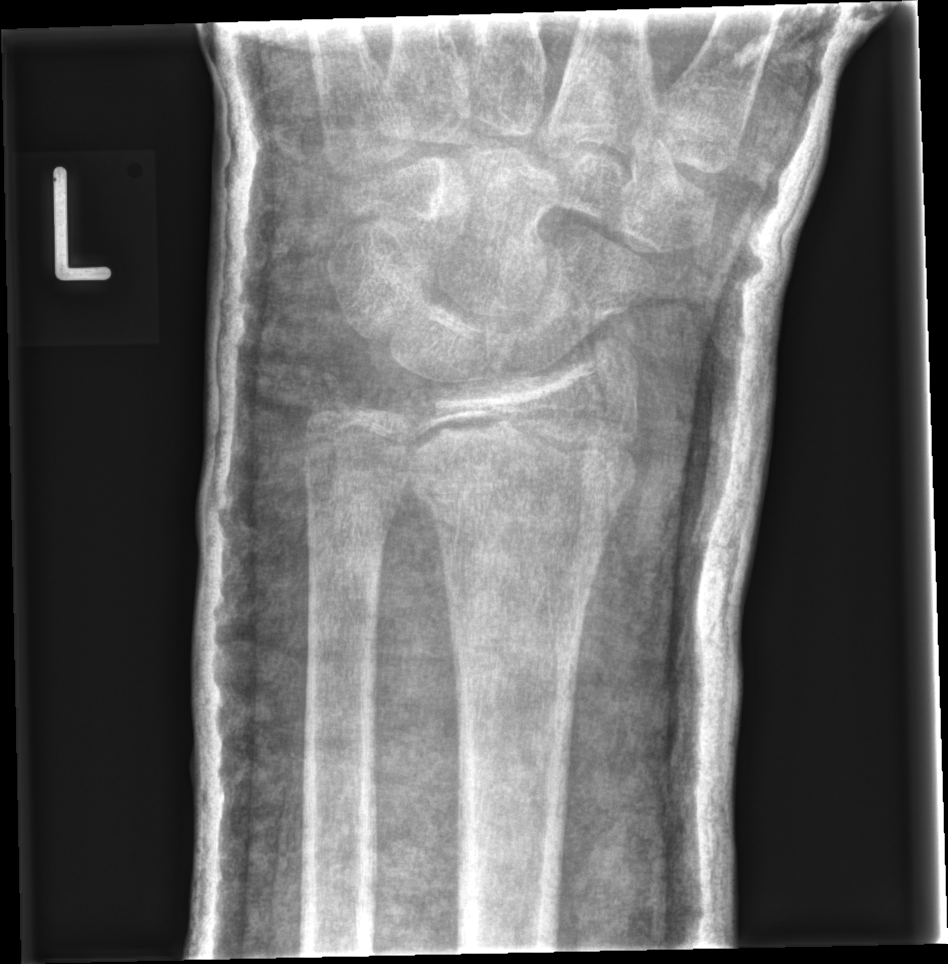

L pediatric wrist radiograph, 15.8-year-old boy, subsequent exam, imaged through cast, image size 948x964.
AO classification: 23r-M/3.1; 23u-E/7
Fracture: 1 @ <406,413>-<644,522>